Left wrist pediatric wrist radiograph · lateral view · female, 7.1 yo:

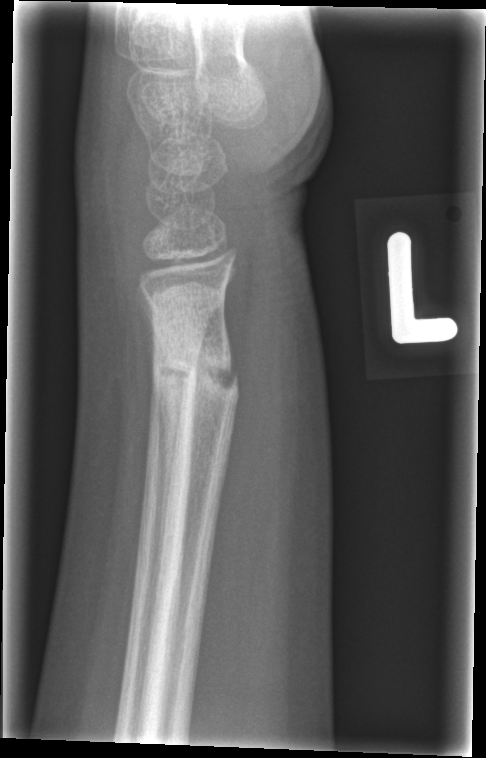 (pixel coordinates, top-left origin, xyxy)
Q: What is the AO/OTA classification?
A: AO/OTA classification: 23r-M/3.1; 23u-M/2.1
Q: Is there a fracture?
A: Bone fracture — (163, 350, 245, 401)
Q: Is there periosteal reaction?
A: Periosteal reaction: (140, 286, 186, 622)
Q: Is there osteopenia?
A: Decreased bone density (osteopenia)